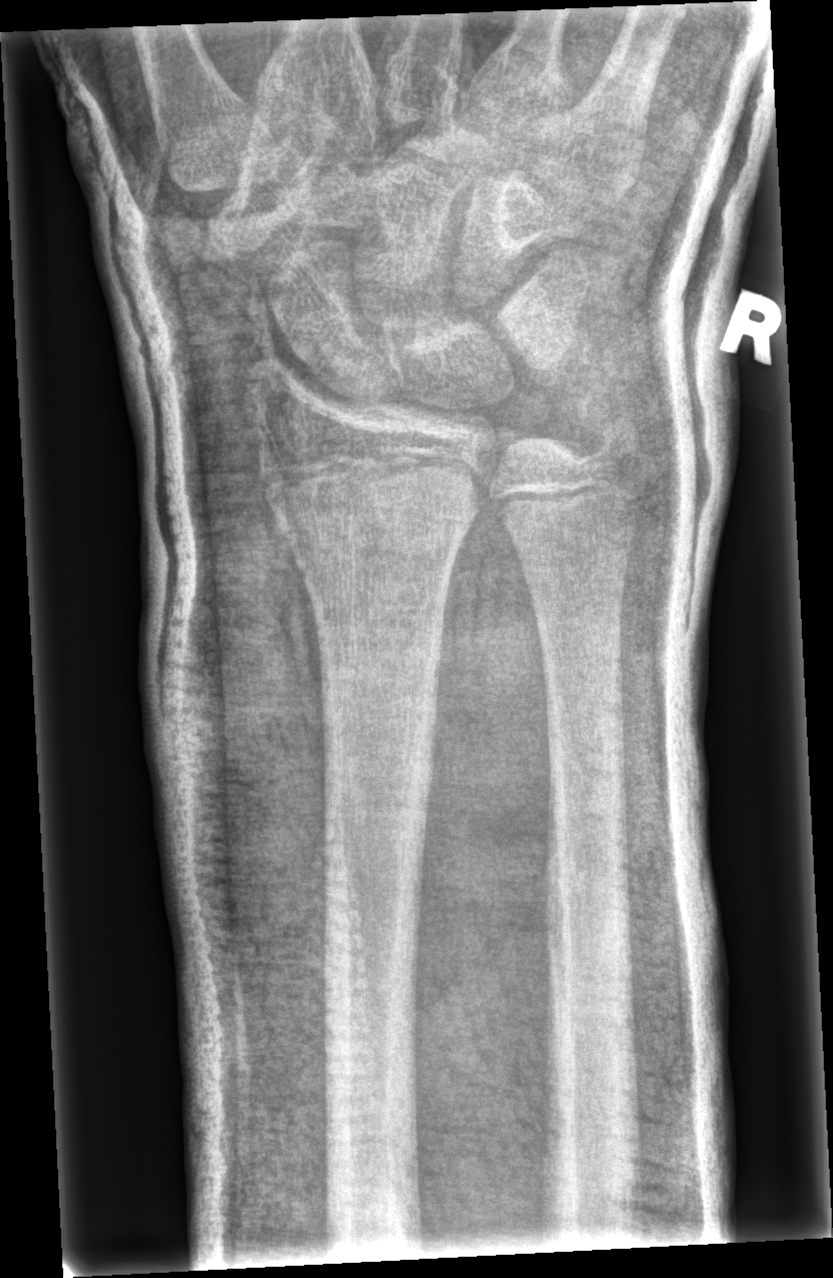

Right plain radiograph of the wrist; PA; imaged through cast:
Osteopenic.
Bone fracture: 255 432 491 575 | 574 393 644 455.
Fracture classified AO/OTA 23r-E/2.1; 23u-E/7.